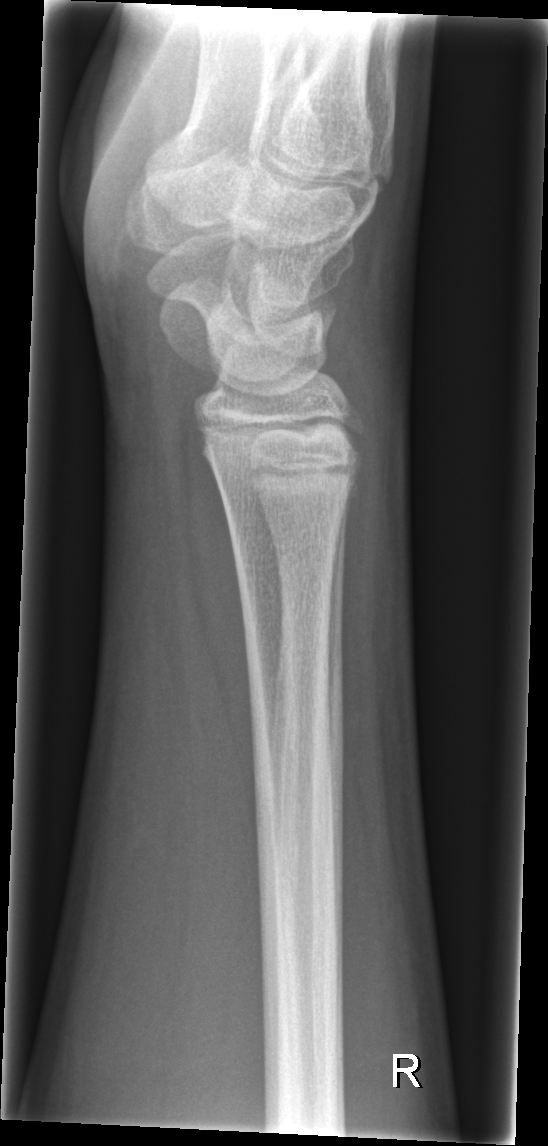
Right plain radiograph of the wrist, lat projection, findings marked uncertain by the reading radiologist, 78.9 mm image width, 548x1146 —
  fracture: none labeled